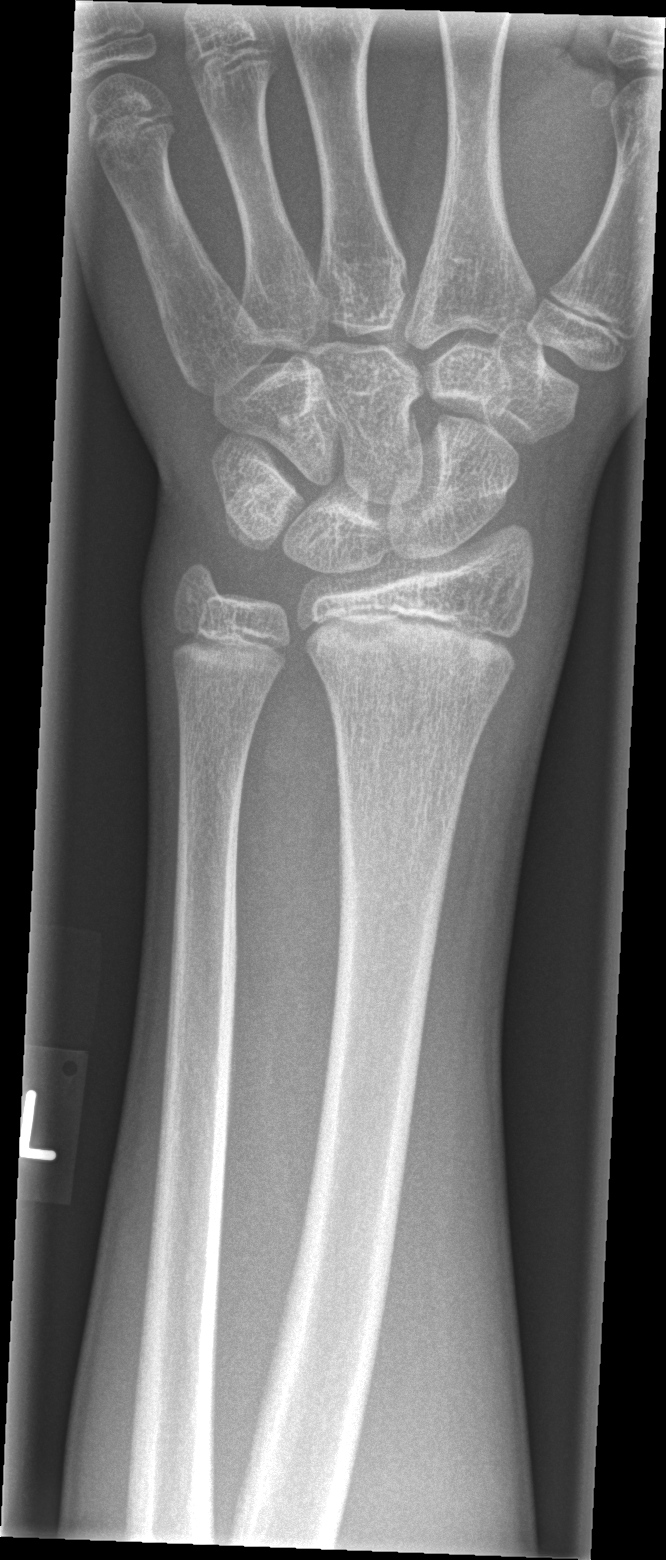

Posteroanterior view | left wrist plain radiograph of the wrist | male, 12.9 yo | initial study
AO classification = 23r-M/2.1
Fx = present but not clearly seen in this view